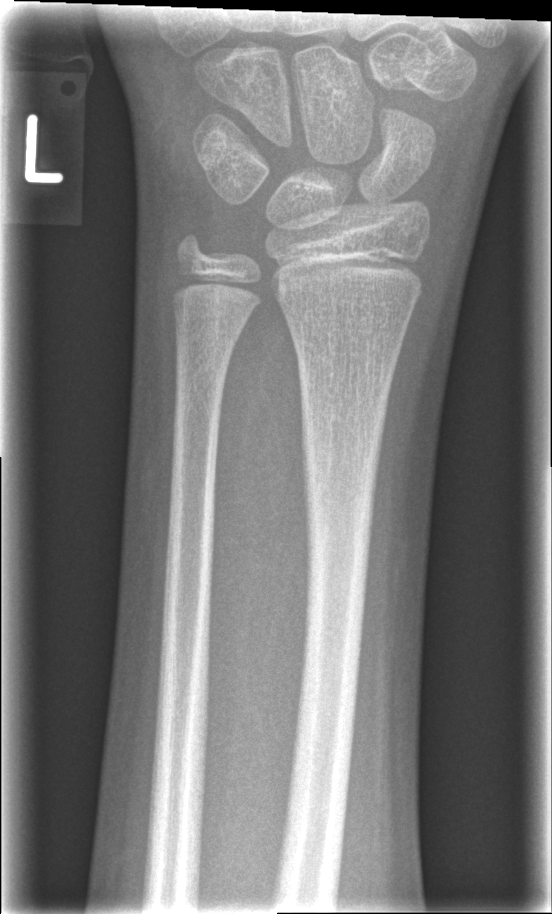 L wrist XR; frontal projection; 552 by 914 pixels
Bone fracture: none labeled